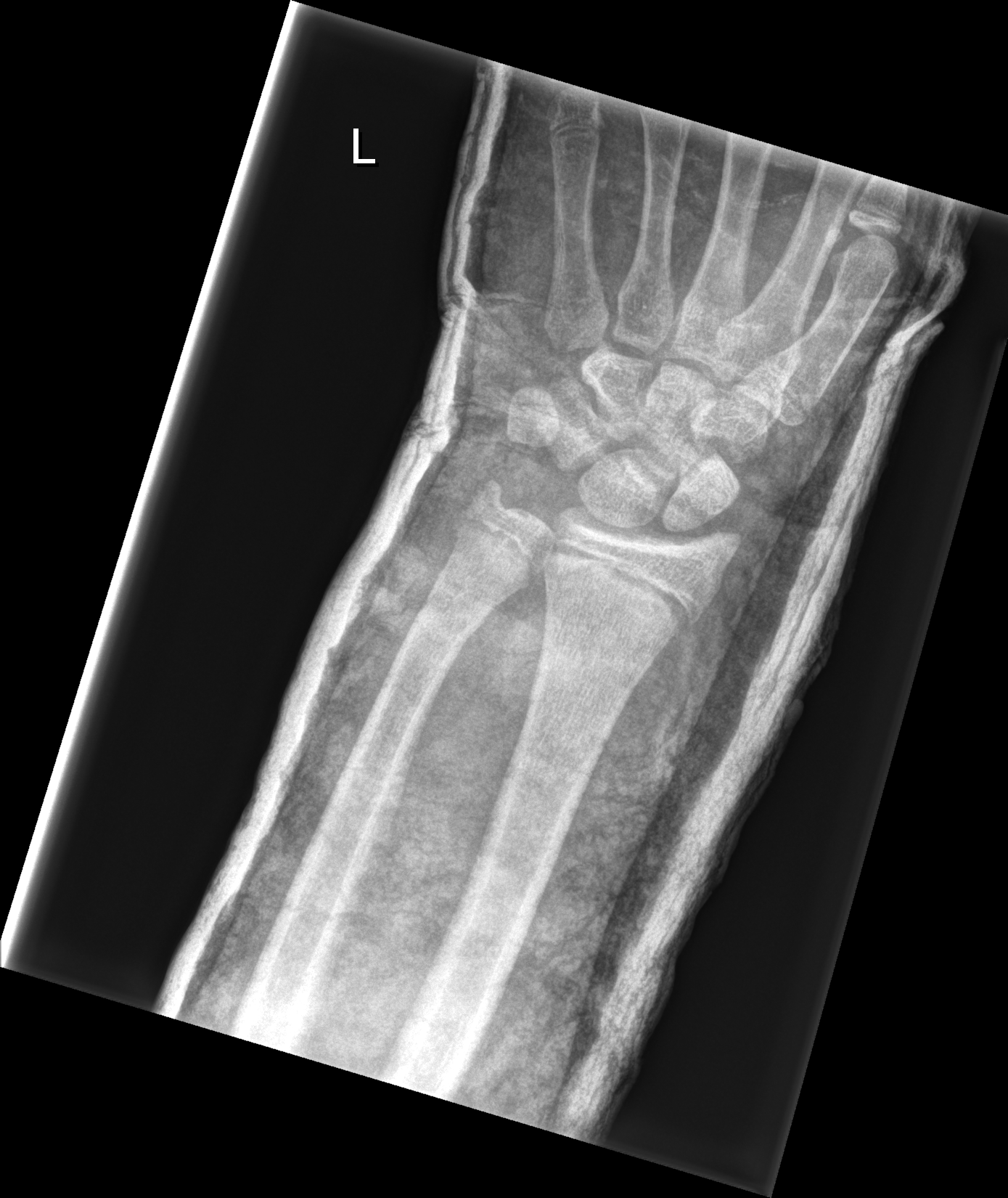
Lt wrist radiograph · AP · 13.6y M · follow-up study · cast in situ · Siemens · 1008 by 1198 pixels —
Q: AO code?
A: Fracture classified AO/OTA 23r-E/2.1; 23u-M/2.1
Q: Locate any fractures.
A: Two Fx at (540, 536, 706, 643), (409, 578, 496, 654)